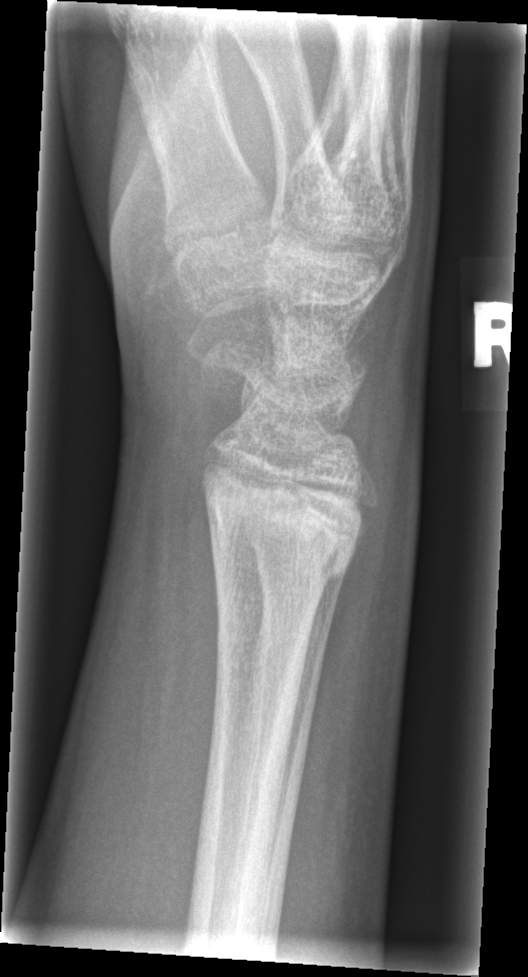 Lat, R wrist plain film, Siemens, 528 x 977 px —
Fracture: bbox(201, 473, 367, 591).
AO/OTA classification: 23r-E/2.1; 23u-E/7.